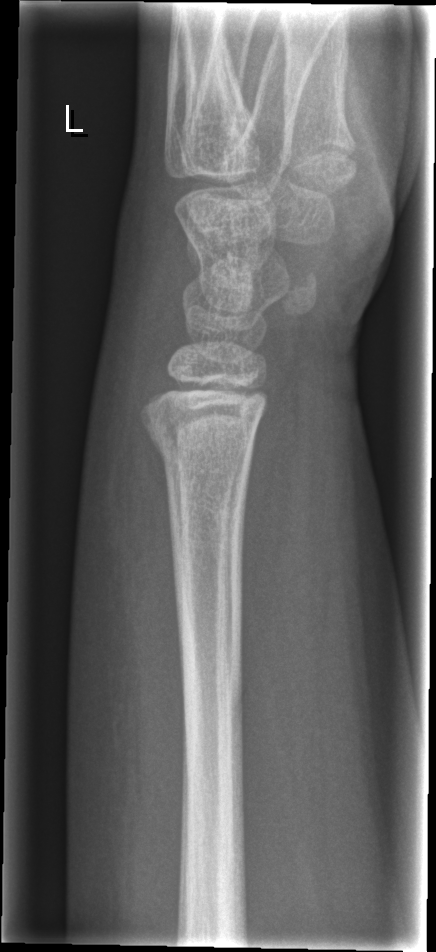 Lt wrist X-ray, lateral, age 9.4 y, girl —
AO classification: 23r-M/2.1
fracture: 149,423,258,470